Posteroanterior, right wrist X-ray, presentation radiograph, image 78.6 mm wide —
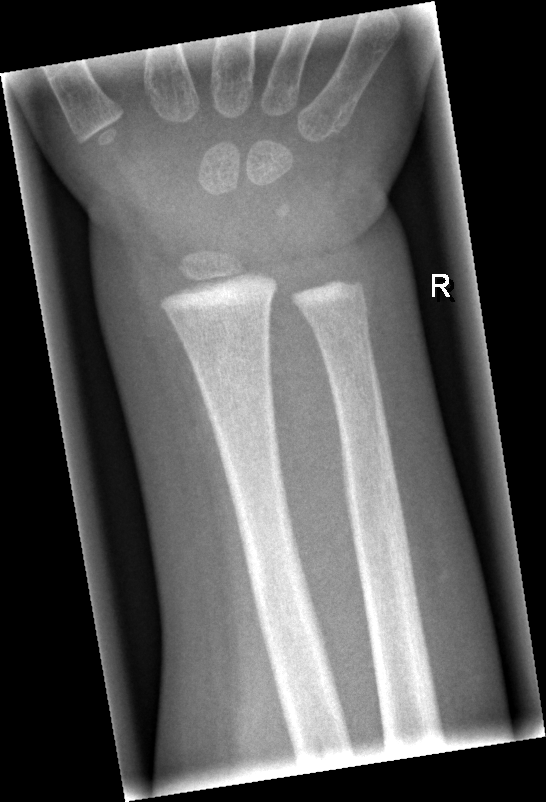
Q: Is there a fracture?
A: Fracture: none labeled